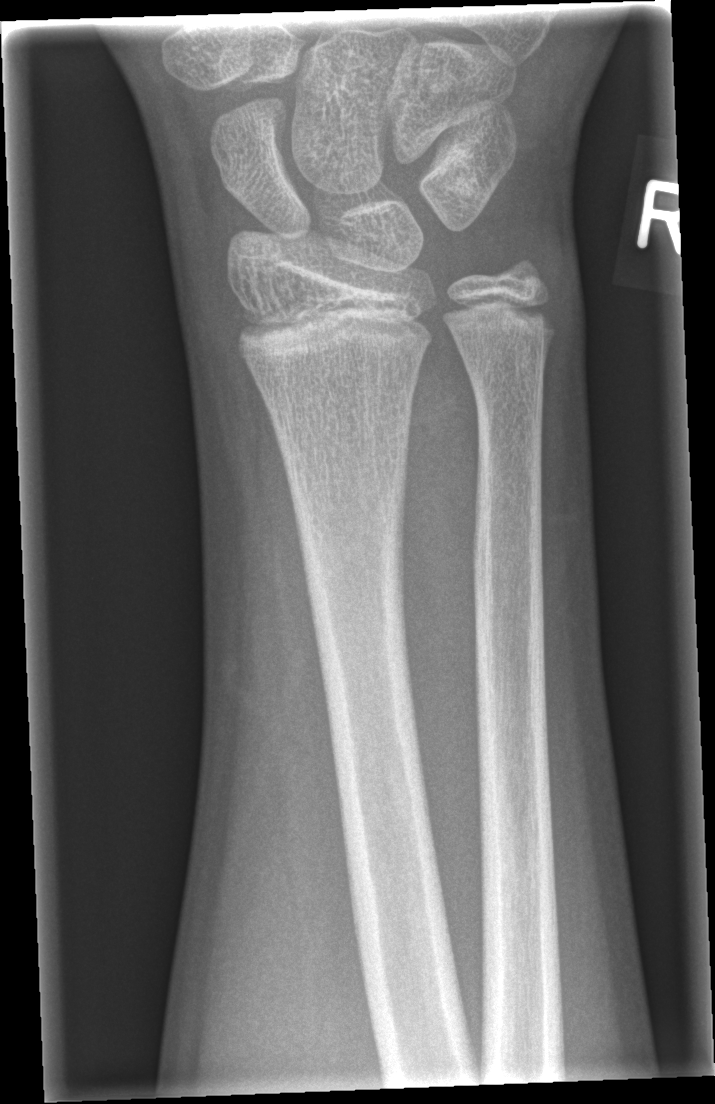

Frontal view, right wrist radiograph, male, 12.4 yo:
Fracture: none labeled.